Left wrist X-ray · lateral projection · pediatric patient (boy, age 11.7)
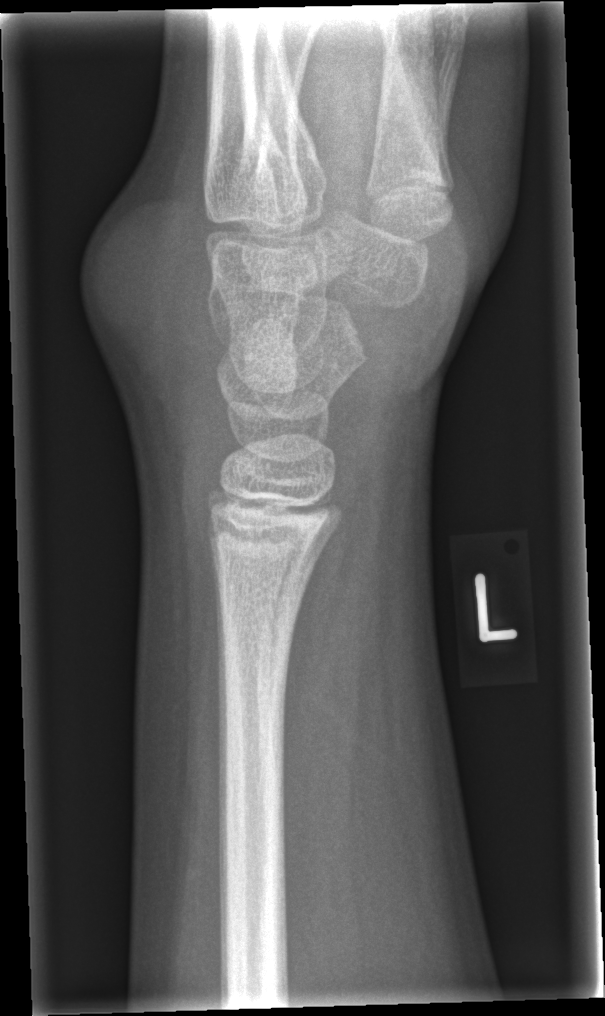

(bounding boxes in image-pixel xyxy)
Fracture: none labeled
Soft-tissue swelling: (71, 176, 224, 462)